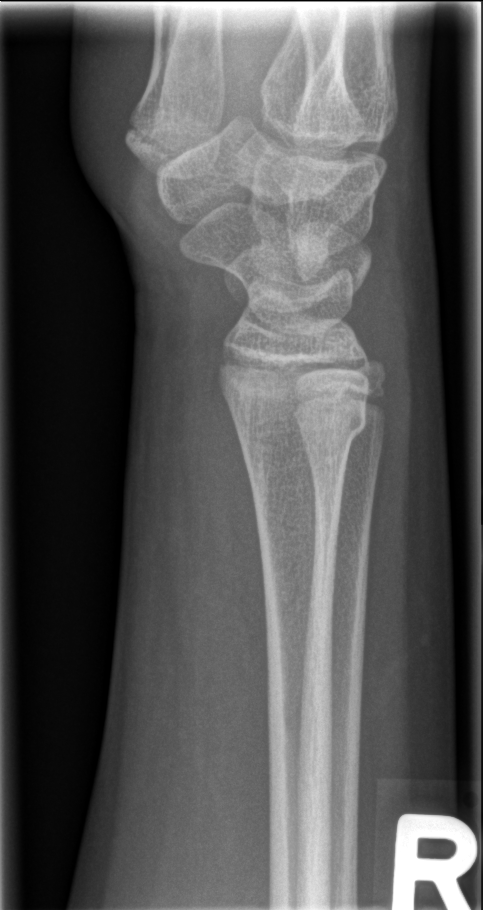
Right wrist radiograph · lat view · age 12.6 y, girl · presentation radiograph · acquired on Siemens · 483x910
  fracture: 1 @ [x1=234, y1=387, x2=370, y2=446]